Lat, left wrist plain film, 17.2y F, 634x885.

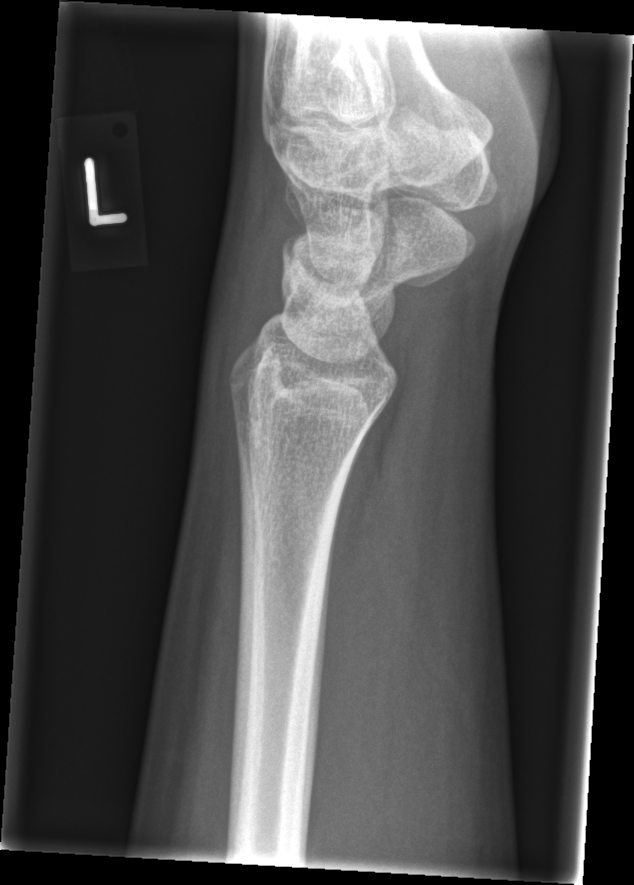
Findings: No fracture bounding box.